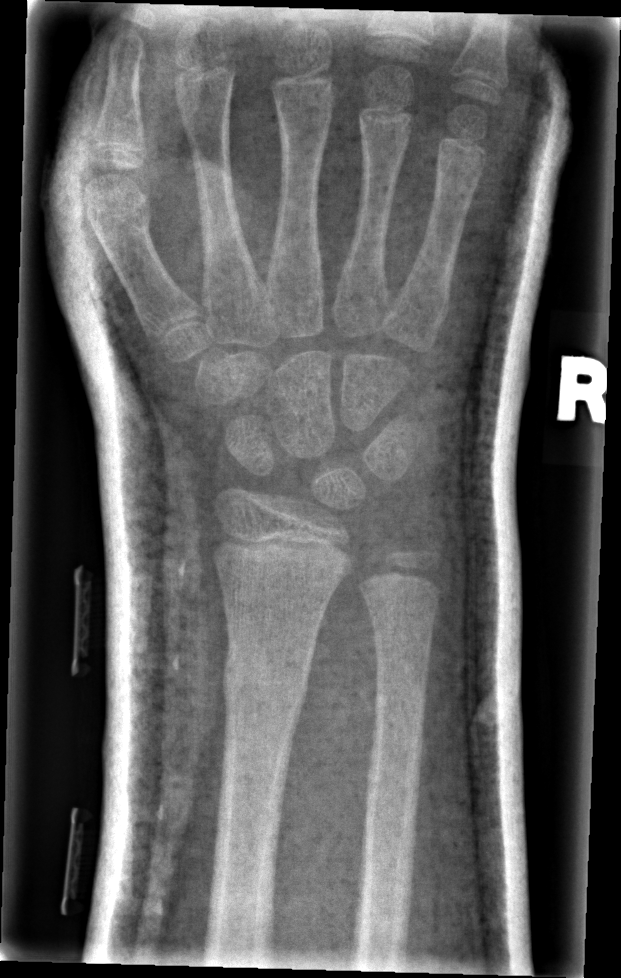

Right wrist plain radiograph of the wrist; frontal; 621 by 978 pixels.
• Boxes as x1,y1,x2,y2 (top-left / bottom-right, pixel units).
• One bone fracture at 220,654,313,717.
• Fracture classified AO/OTA 23r-M/2.1.